Lat | right wrist XR | male, 11.8 yo | imaged through cast — 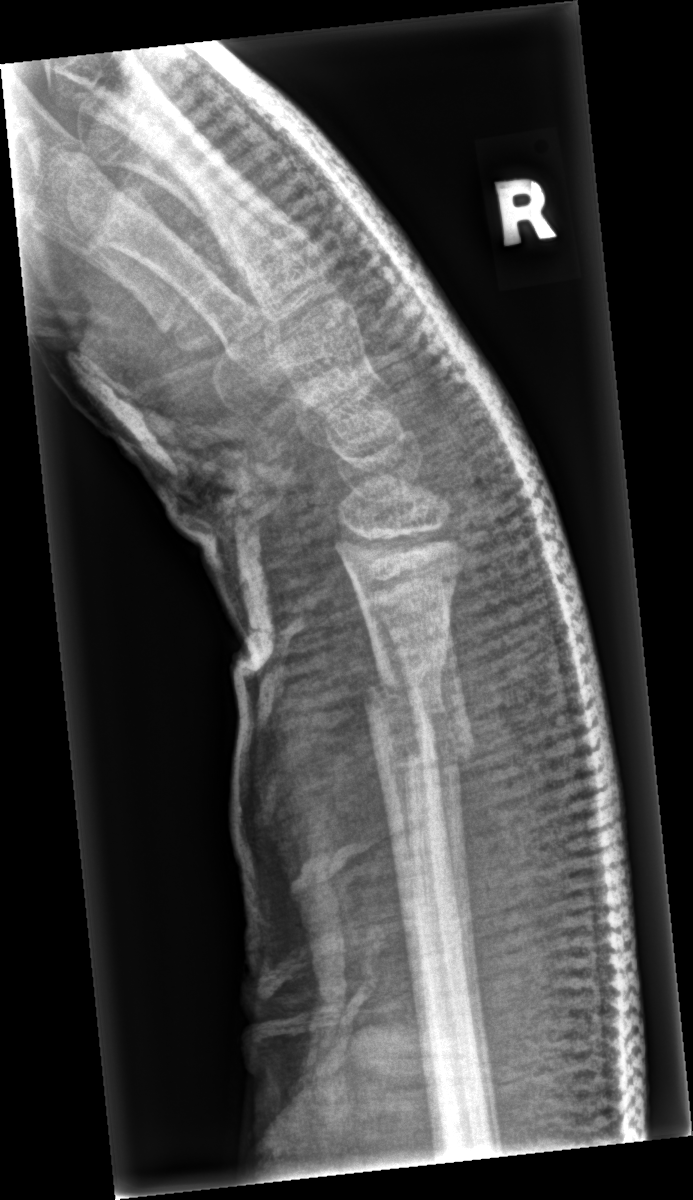
Findings: AO/OTA classification: 23-M/3.1. Bone fracture: (left=358, top=667, right=479, bottom=789).